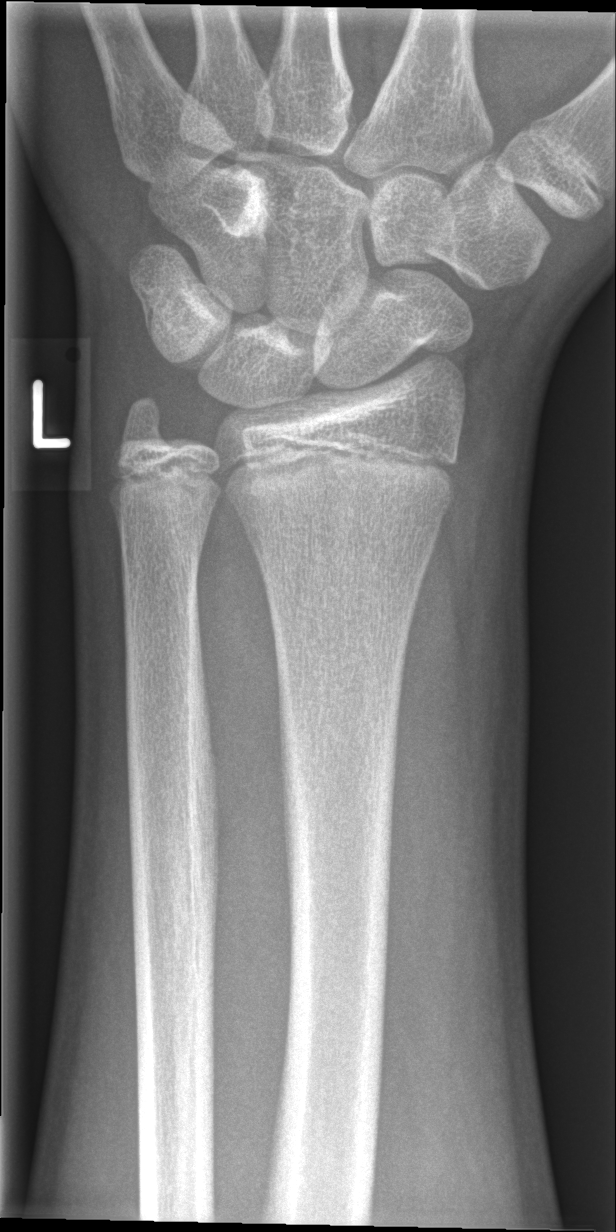

Left wrist radiograph · frontal · 15.6-year-old male · presentation radiograph · 616x1232:
Q: Is there a fracture?
A: Fx present but not clearly seen in this view